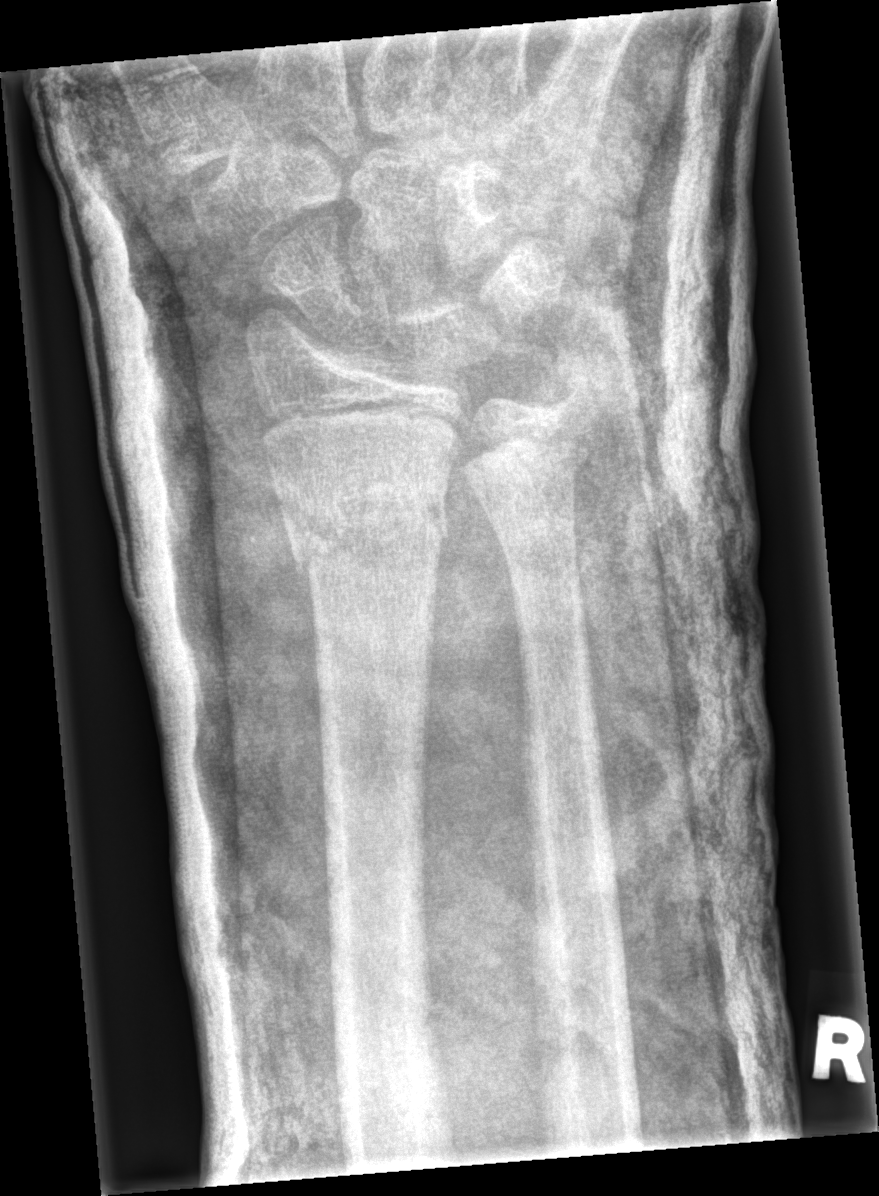 Frontal projection · Rt plain radiograph of the wrist · male, 12.9 yo · in cast · acquired on Siemens
• Coordinates are [x1, y1, x2, y2] in image pixels.
• AO/OTA classification: 23r-M/3.1; 23u-E/2.1.
• Two bone fractures at <279,477>-<454,577>; <459,420>-<599,514>.